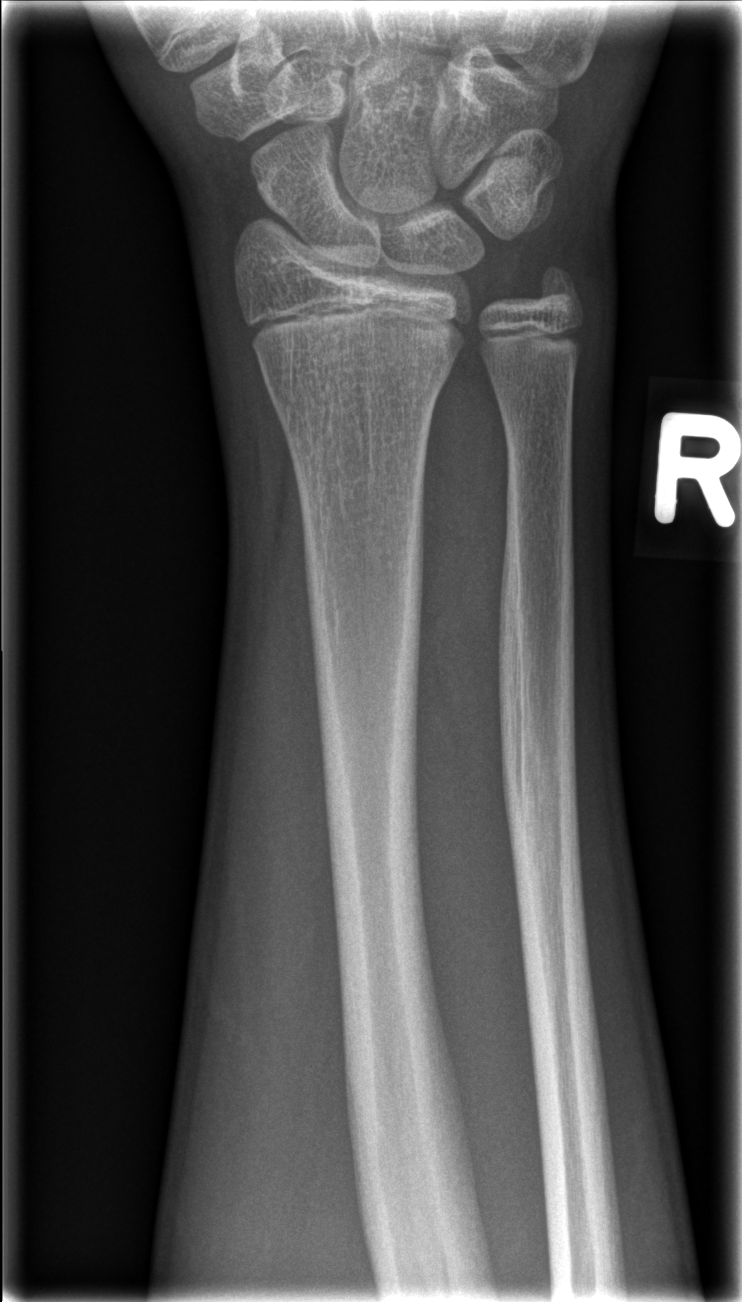 PA, R wrist X-ray, 14.8y M, 742x1302
Fracture present but not clearly seen in this view.